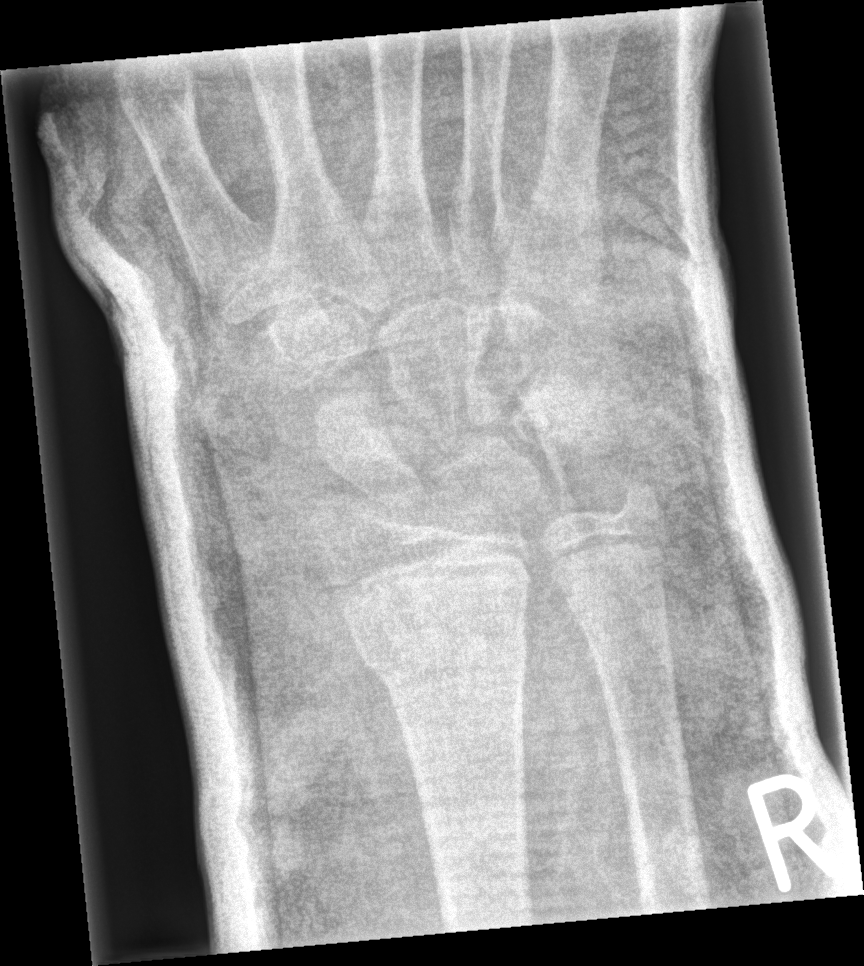 AP; R pediatric wrist radiograph; pediatric patient (female, age 11.1); imaged through cast; image 124.4 mm wide —
FINDINGS: Bone fracture identified at [x1=349, y1=609, x2=533, y2=699].